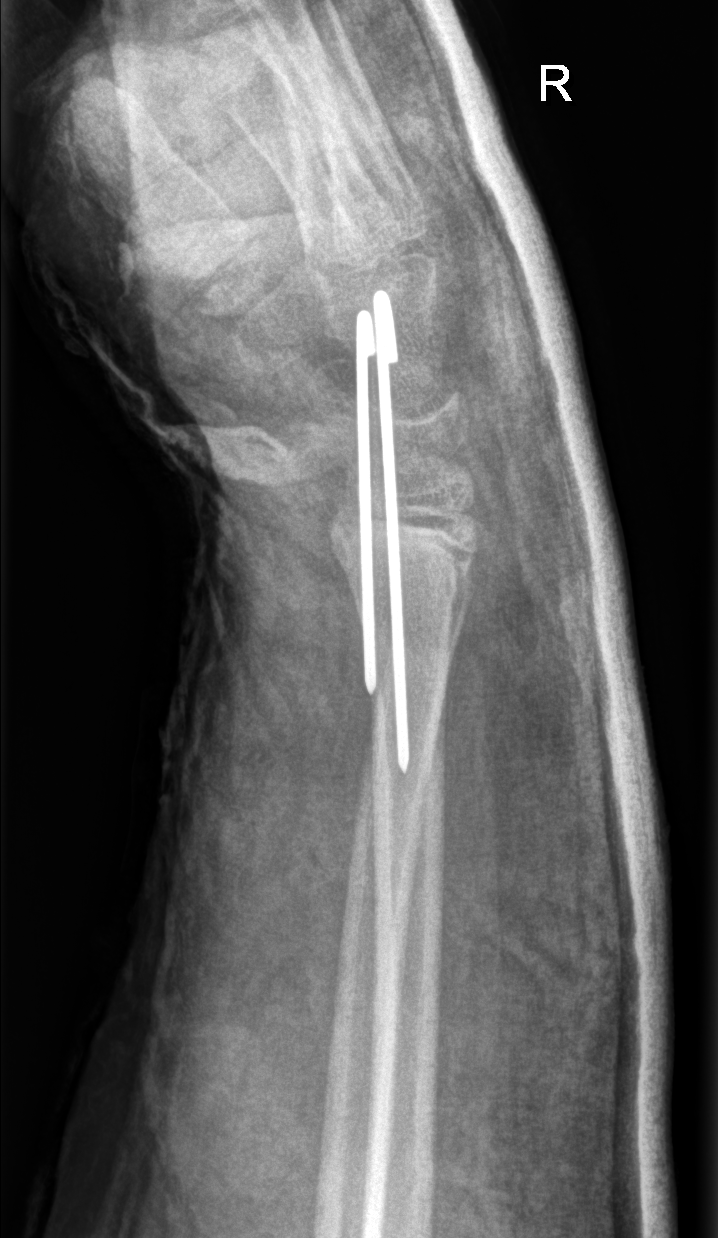

Rt wrist radiograph; lateral projection; cast in situ
metal: 2 @ (373, 294, 408, 772), (353, 312, 378, 695)
Fx: (323, 489, 488, 615)